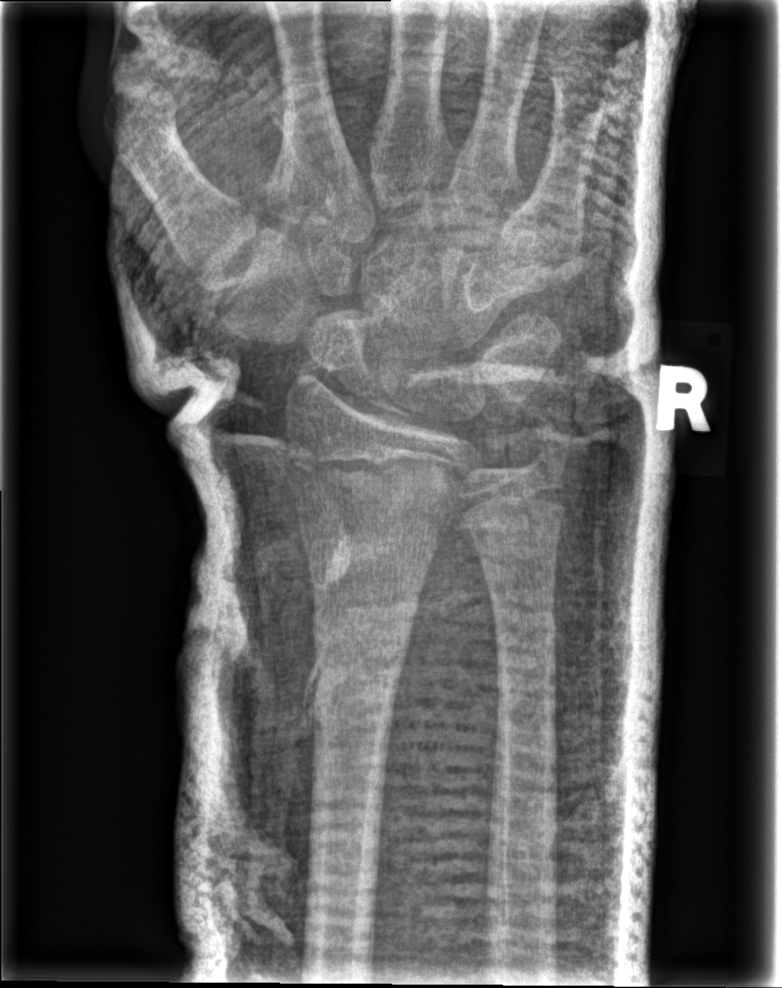
Right wrist X-ray; PA projection; 10.5y F; imaged through cast; image 112.6 mm wide.
Findings: Bone fracture identified at [305, 657, 407, 717]. AO code 23r-M/3.1; 23u-E/7.